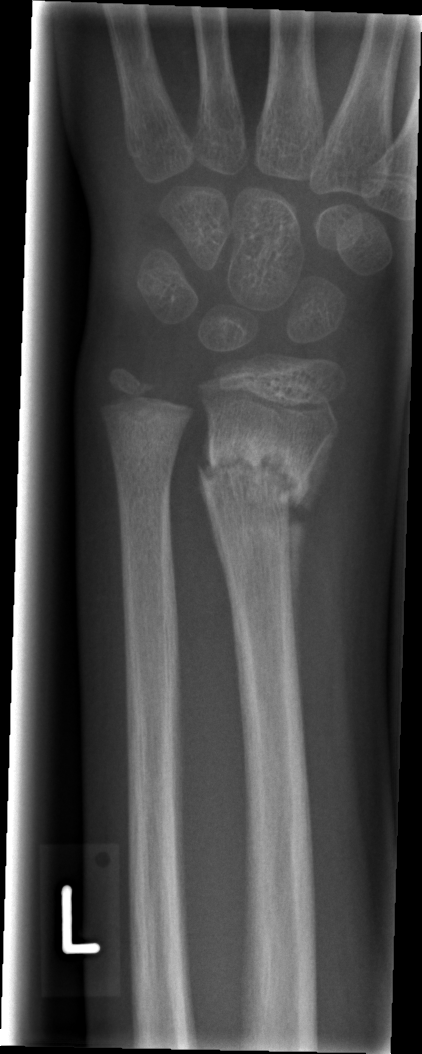 Frontal view · left wrist plain radiograph of the wrist · image 60.8 mm wide · image size 422x1054.
- Pixel coordinates, top-left origin, xyxy.
- Fracture classified AO/OTA 23r-M/3.1.
- Periosteal thickening — 289 433 334 624.
- One fracture at 197 438 312 527.
- Reduced bone mineral density.